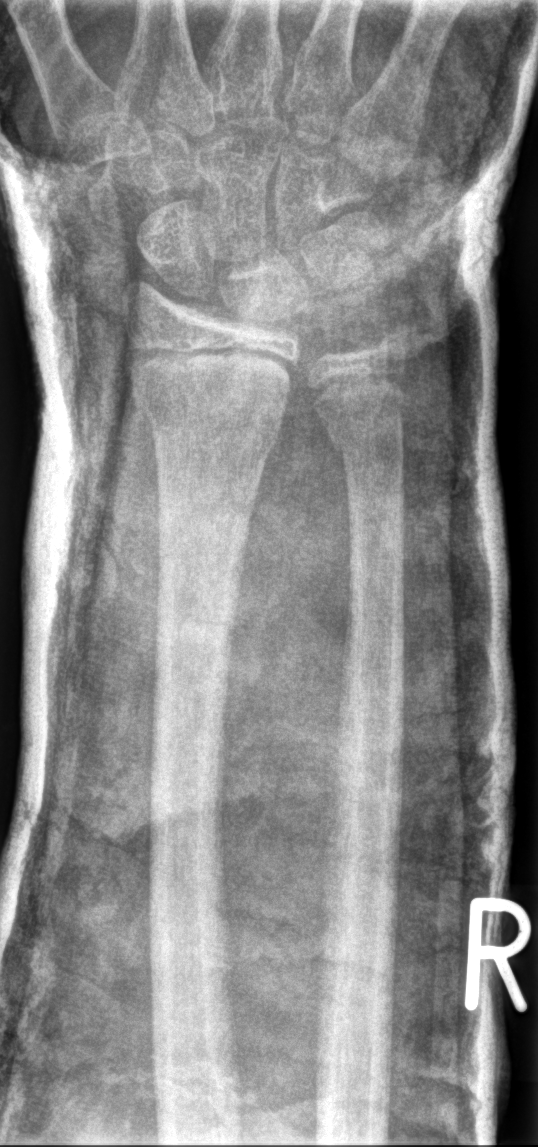 Frontal projection | right wrist plain film | 10.7-year-old female | cast in situ:
- Two Fx at [x1=135, y1=388, x2=284, y2=458]; [x1=325, y1=420, x2=408, y2=477].